Lateral view; right wrist radiograph; 12.4y M; in cast —
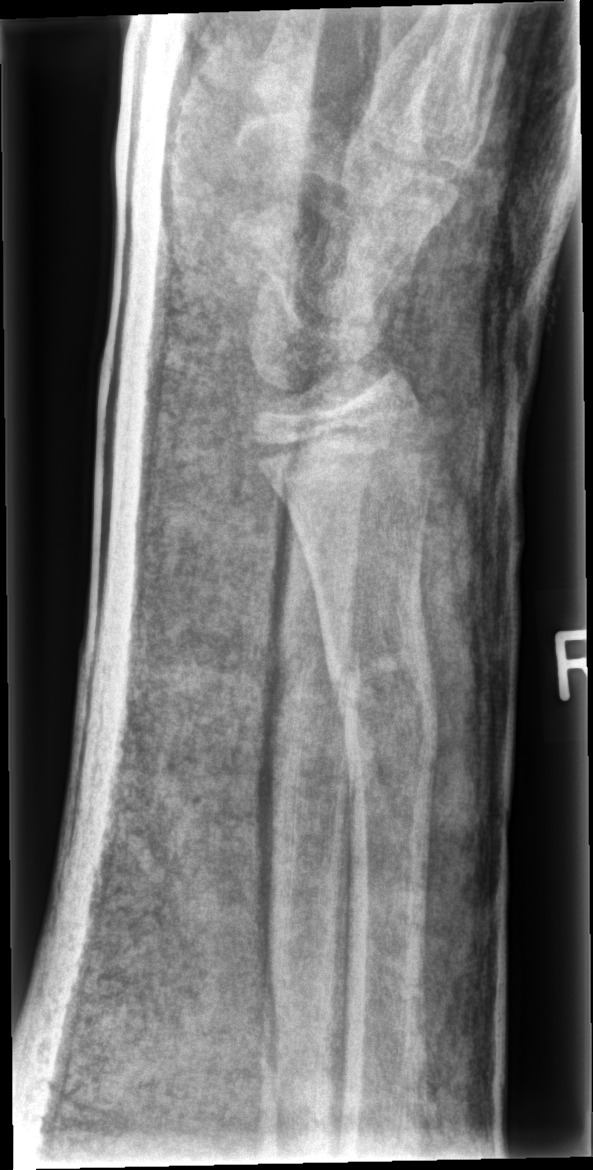
FINDINGS: Fracture: (325, 646, 442, 800).